R wrist plain film | lateral view | pediatric patient (girl, age 12.9) | 87.3 mm image width:

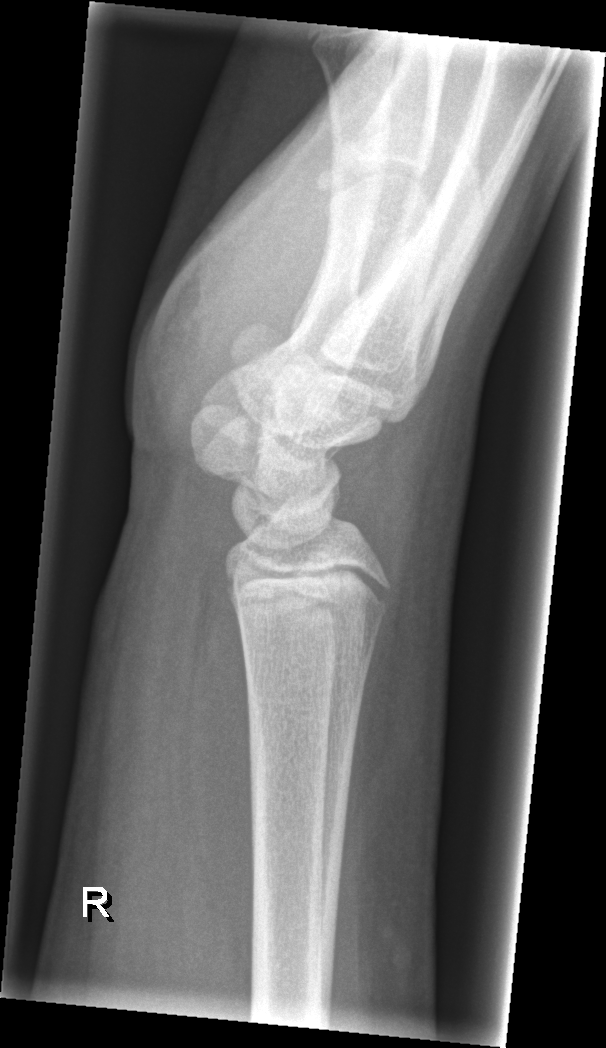

FINDINGS: Pronator quadratus fat-pad sign: 184 584 257 994. Fracture: none labeled.